Left wrist XR · lat view · boy, 12.4 yo · 421 by 1130 pixels:

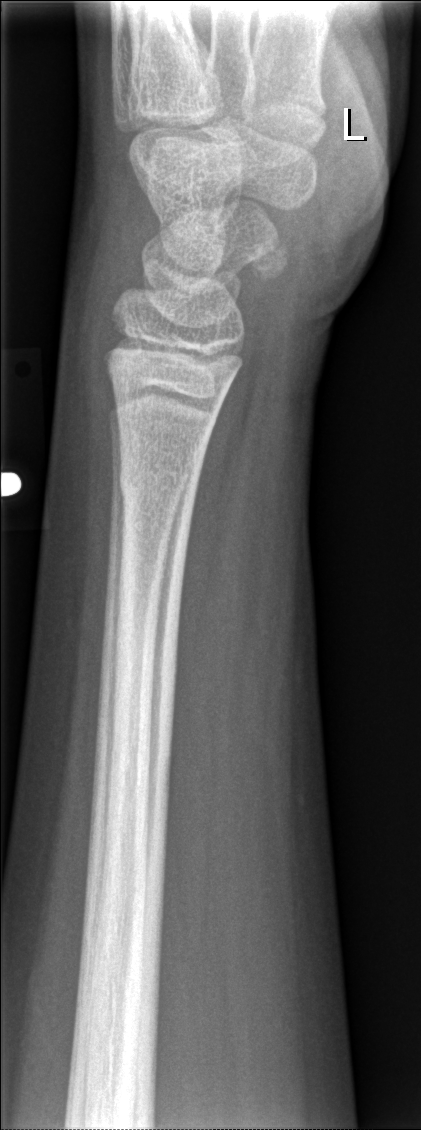

Bone fracture: bbox(116, 449, 200, 512). AO/OTA classification: 23r-M/2.1; 23u-E/7.